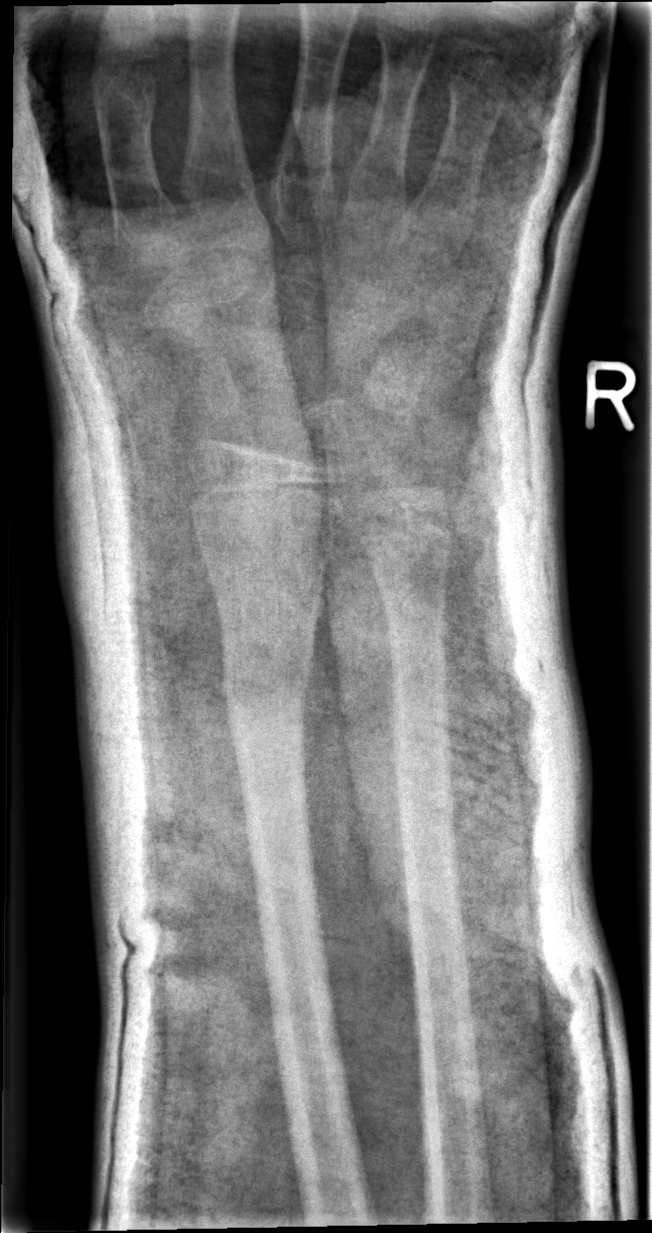

R wrist plain film, frontal, 7.7y M —
ao: 23r-M/3.1; 23u-M/2.1
fracture: <219,650>-<315,732>